Left wrist X-ray | PA projection | 1.5-year-old girl —
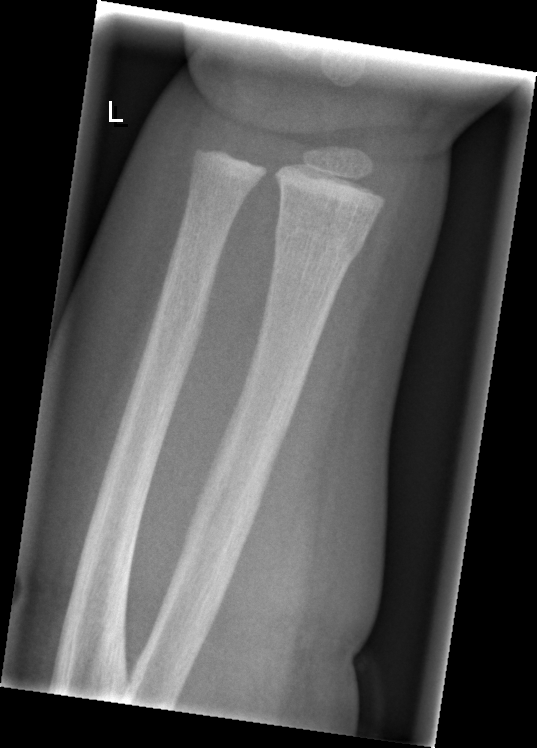
(bounding boxes in image-pixel xyxy)
Bone fracture: 272 218 367 269
AO classification: 23r-M/2.1